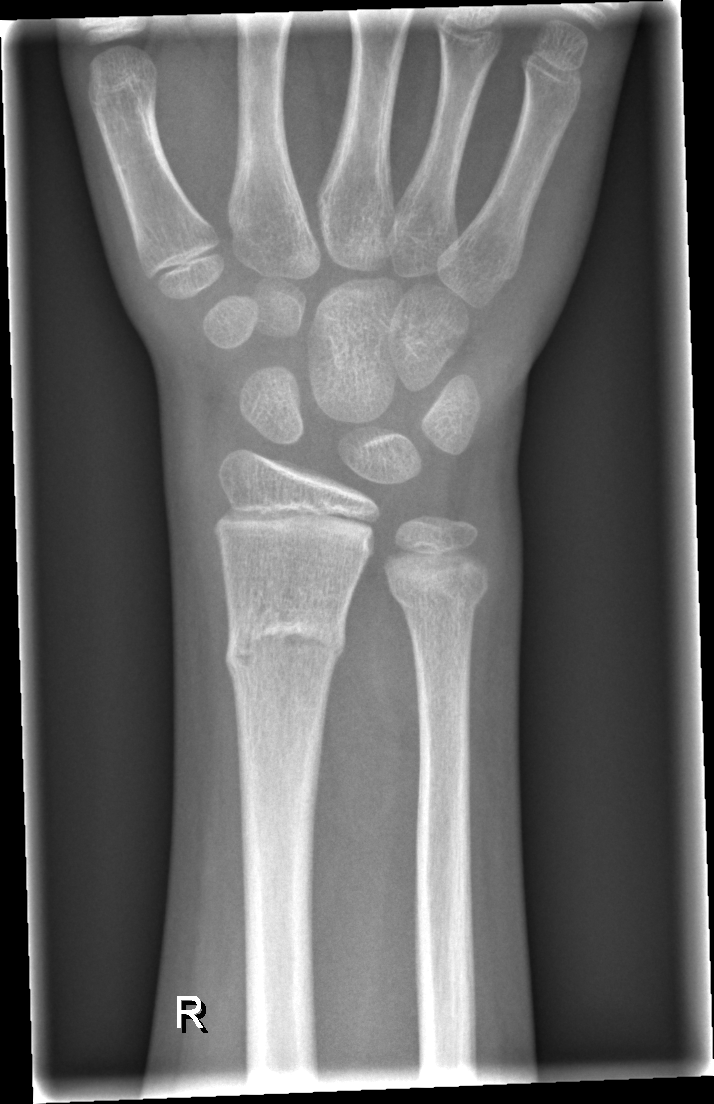
Posteroanterior; right wrist radiograph; 8.2y M; image 102.8 mm wide
FINDINGS — Bone fractures — [222, 596, 348, 683]; [382, 558, 489, 620].